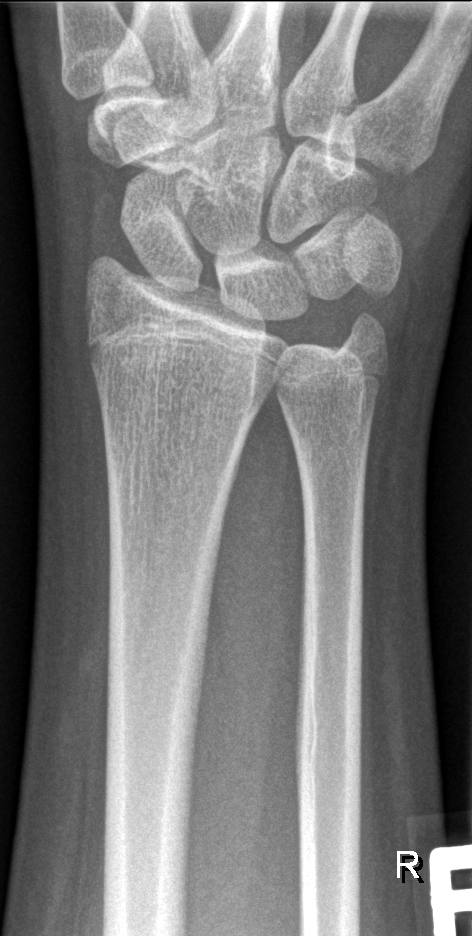

R pediatric wrist radiograph, AP projection, follow-up, findings marked uncertain by the reading radiologist —
Q: Is there a fracture?
A: No fracture annotation